PA; left wrist XR; 17.1-year-old boy:
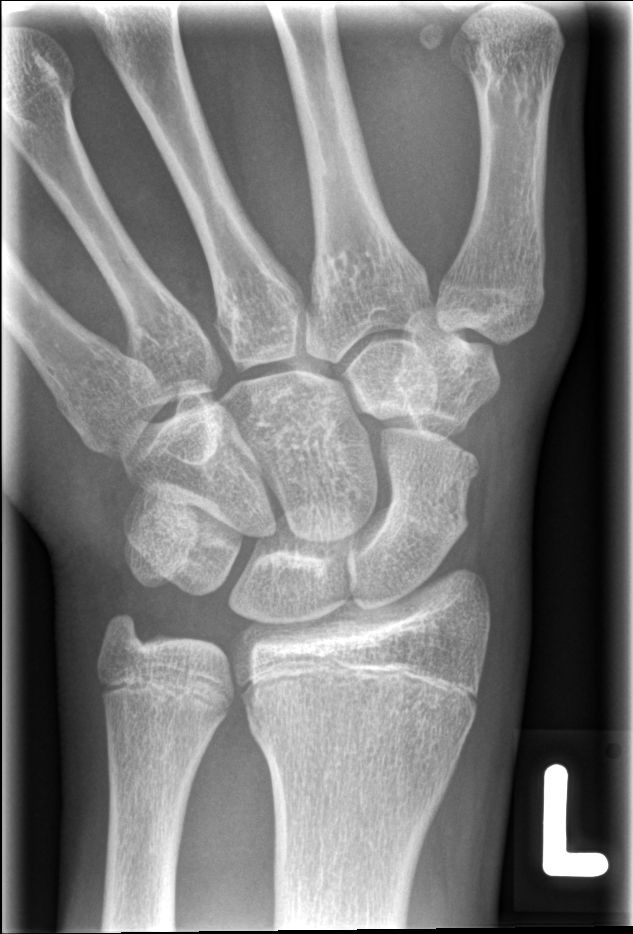
(coordinates are [x1, y1, x2, y2] in image pixels)
bone fracture = [x1=243, y1=672, x2=481, y2=785]